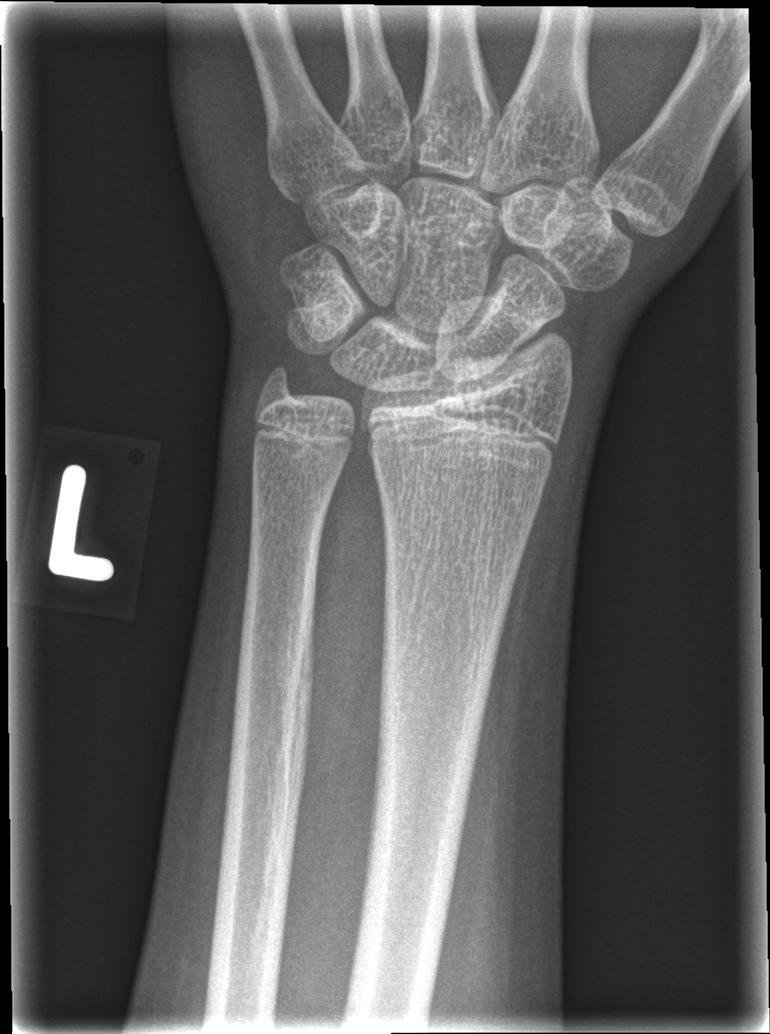 Frontal · Lt wrist radiograph · acquired on Siemens —
fracture: none labeled